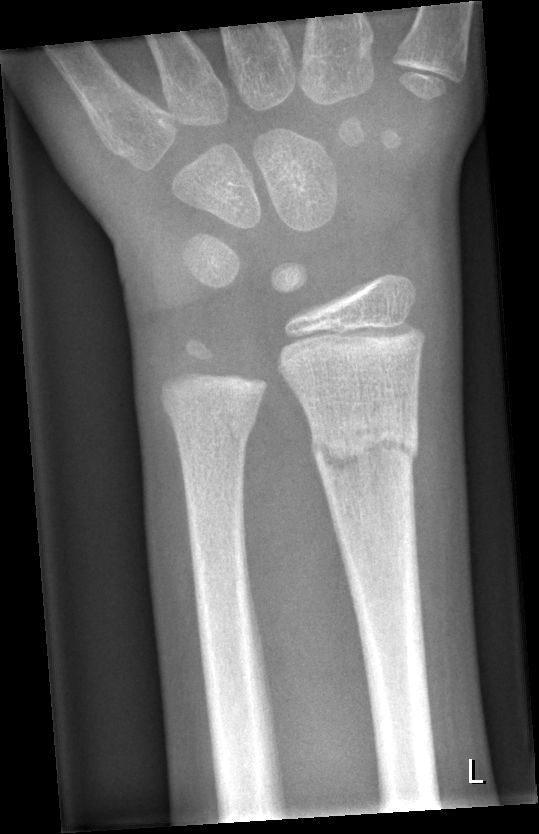
Lt wrist XR | AP | 8y M | index exam:
Bounding boxes in image-pixel xyxy.
Fracture: (left=307, top=409, right=422, bottom=479), (left=161, top=393, right=261, bottom=453).